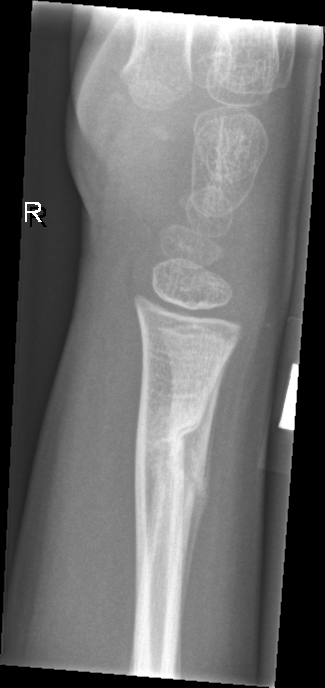

Right wrist plain film · lateral projection · pediatric patient (boy, age 5.7):
* AO code 23r-M/2.1; 23u-M/3.1.
* Fx identified at (left=132, top=398, right=208, bottom=478) (left=150, top=445, right=209, bottom=511).
* Osteopenic.
* Periosteal thickening identified at (left=182, top=359, right=228, bottom=625).